Right wrist radiograph; lateral projection. 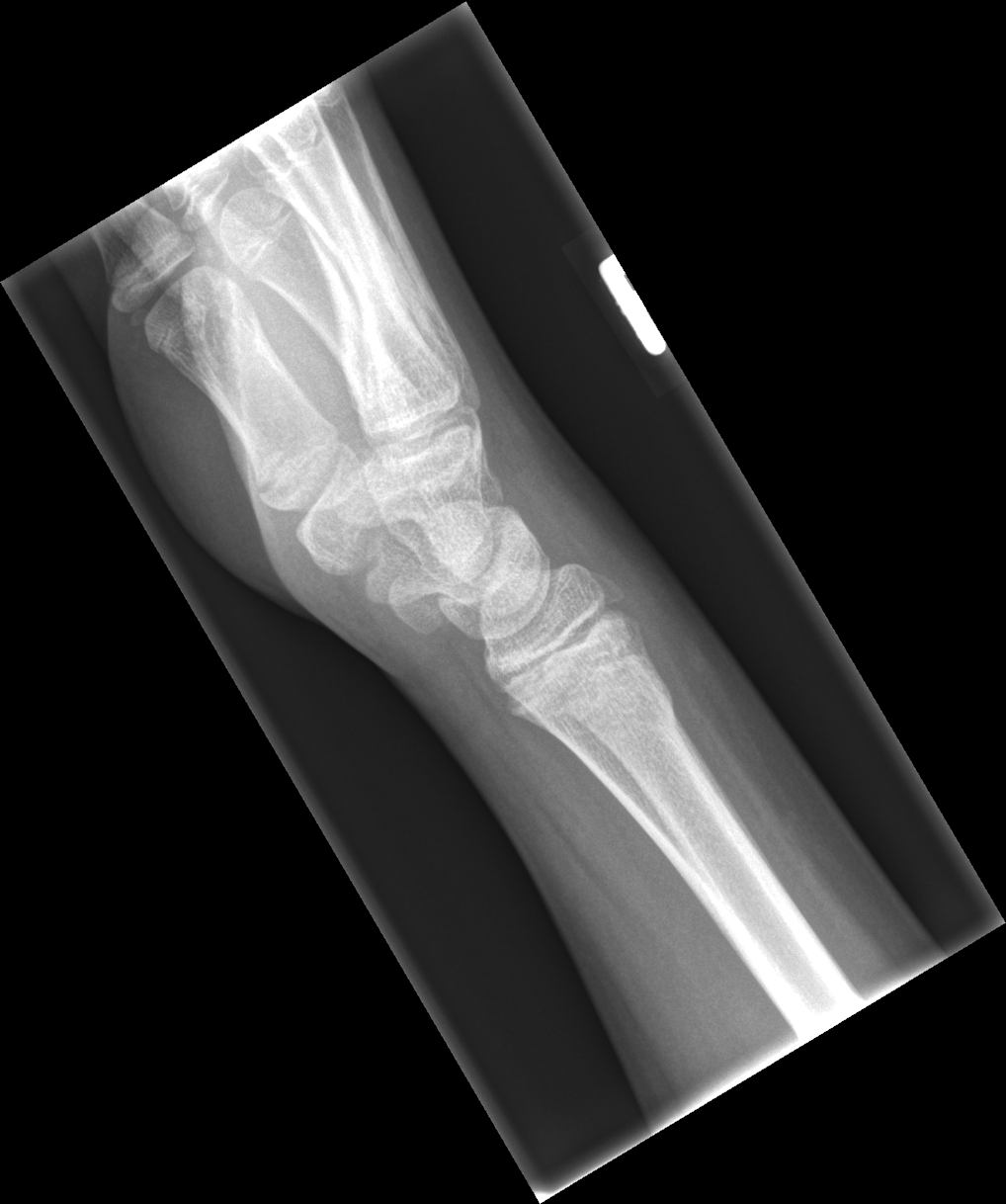
Pixel coordinates, top-left origin, xyxy. AO/OTA classification: 23r-M/2.1. Fx — 545 654 684 783.